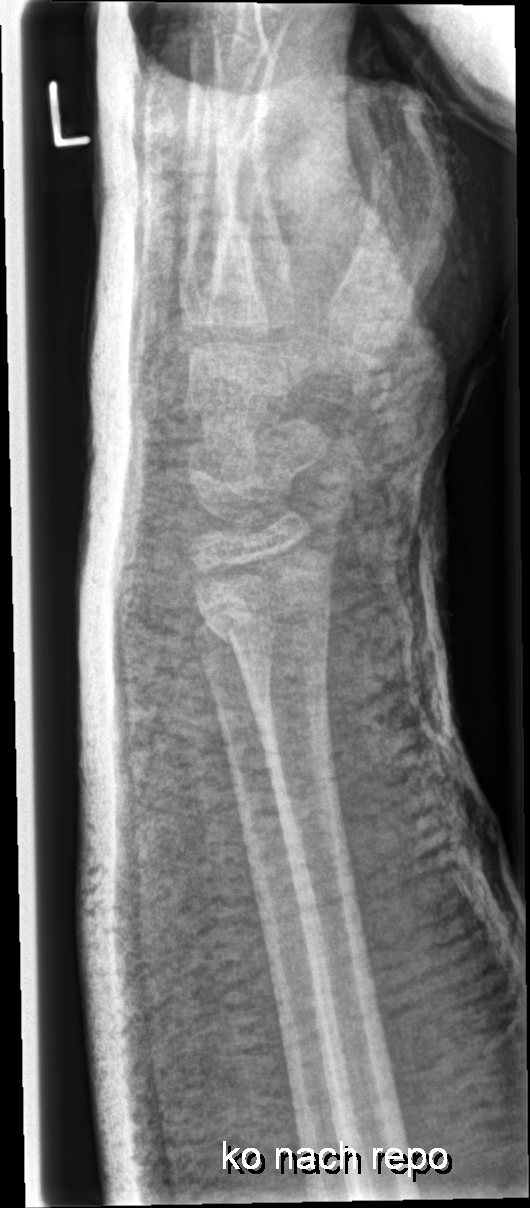

Lat projection; L wrist plain film; 10.1y M; cast present.
(bounding boxes in image-pixel xyxy)
AO code = 23r-E/2.1
Fracture = 1 @ 185,525,339,651